Right wrist pediatric wrist radiograph | lat | pediatric patient (girl, age 3.9) —

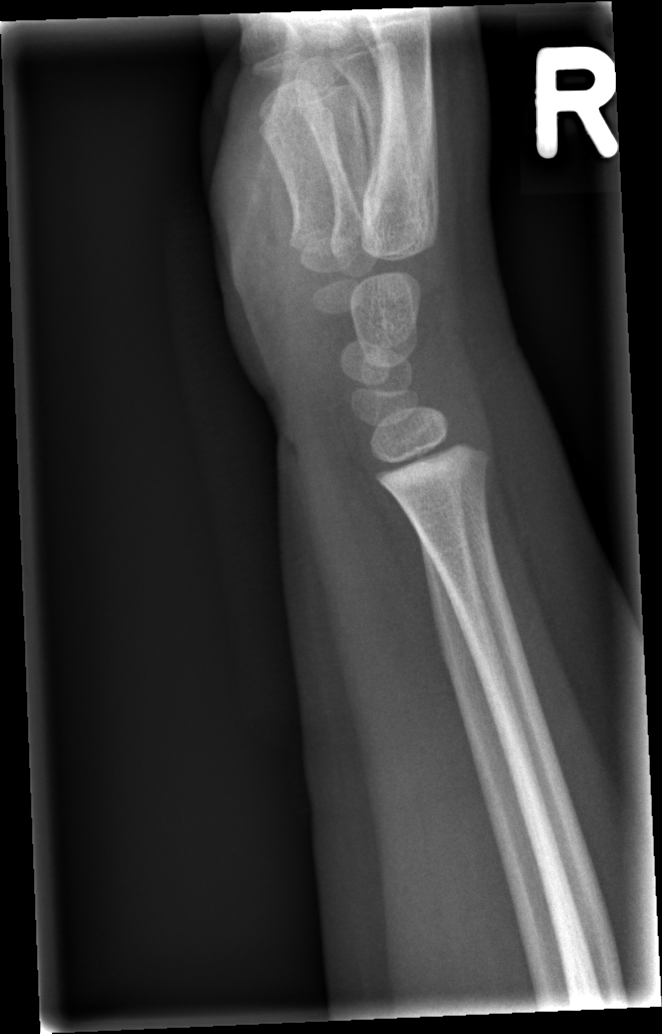
Bone fracture = none labeled